Left wrist plain film, lat view, follow-up study, 452 x 1074 px —
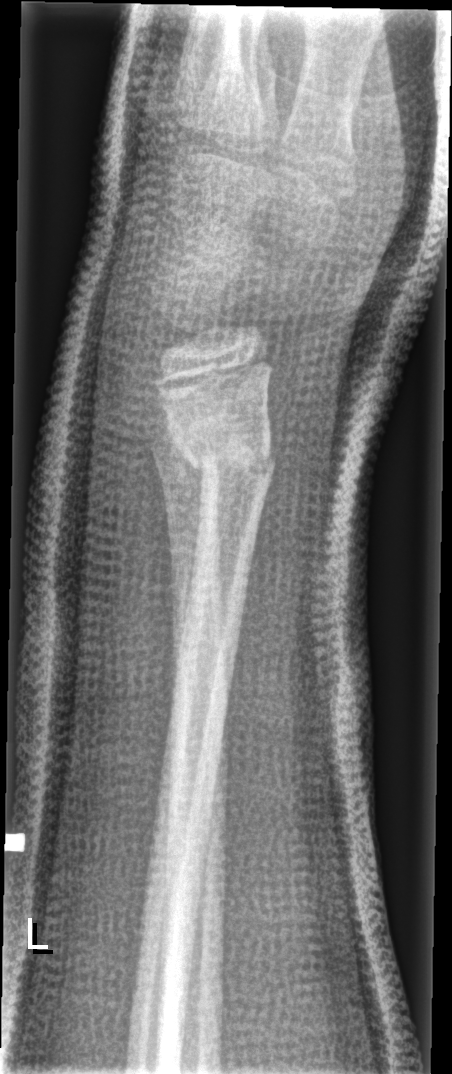
fracture = (left=181, top=427, right=278, bottom=494)